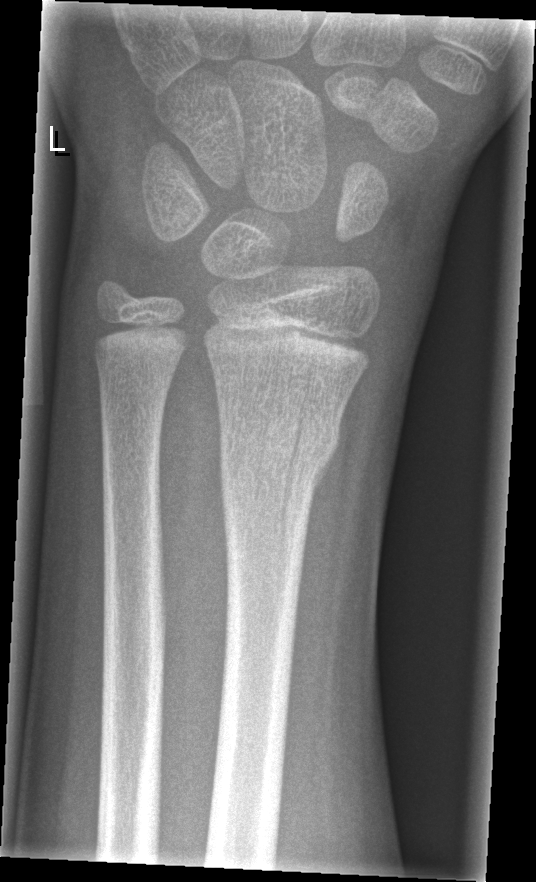

AP projection; Lt wrist radiograph
Findings: (boxes as x1,y1,x2,y2 (top-left / bottom-right, pixel units)) AO code 23r-M/2.1. Bone fracture: 213 404 345 495.